Right wrist radiograph | lat

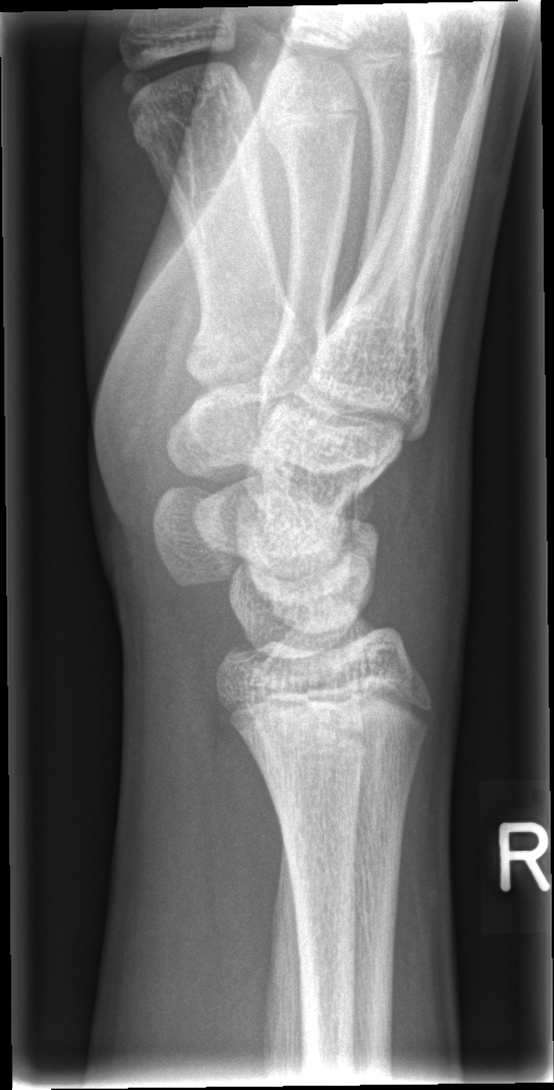 fracture: none labeled